Left wrist X-ray | PA view | 12.4-year-old female | Siemens | 627x764.
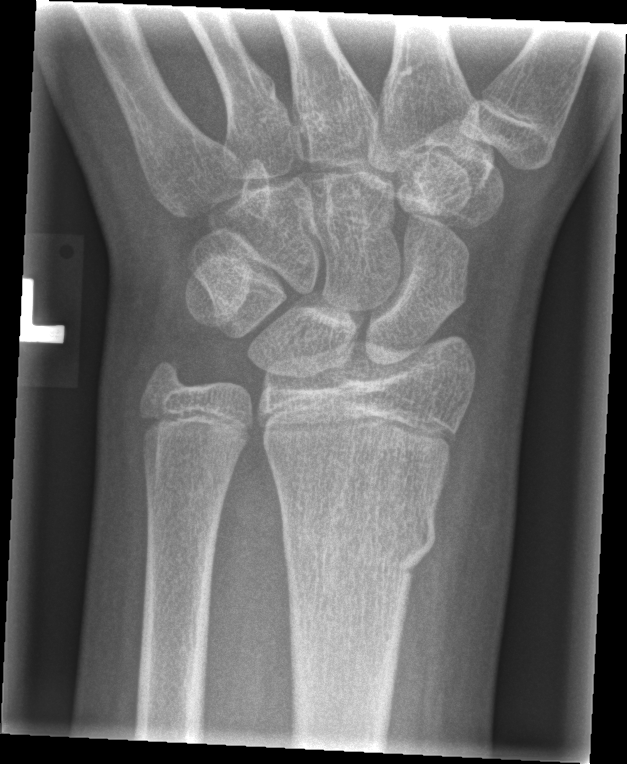
* Coordinates are [x1, y1, x2, y2] in image pixels.
* Fracture — 276,491,442,587.